R pediatric wrist radiograph, lat projection, male, 13.3 yo, detector: Siemens 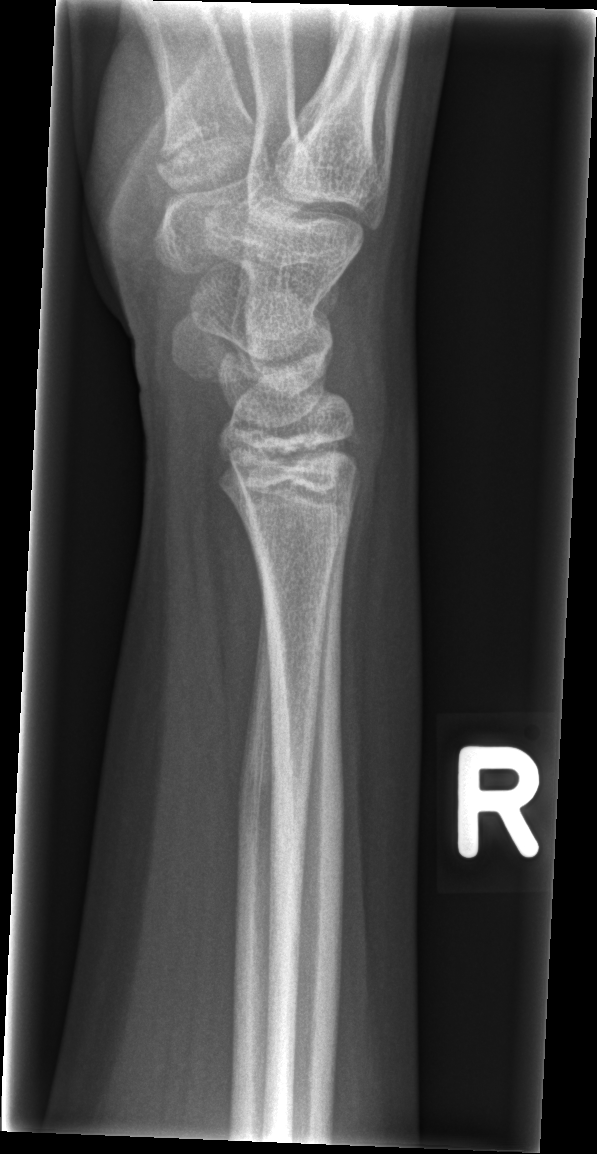
FINDINGS: No fracture labeled.